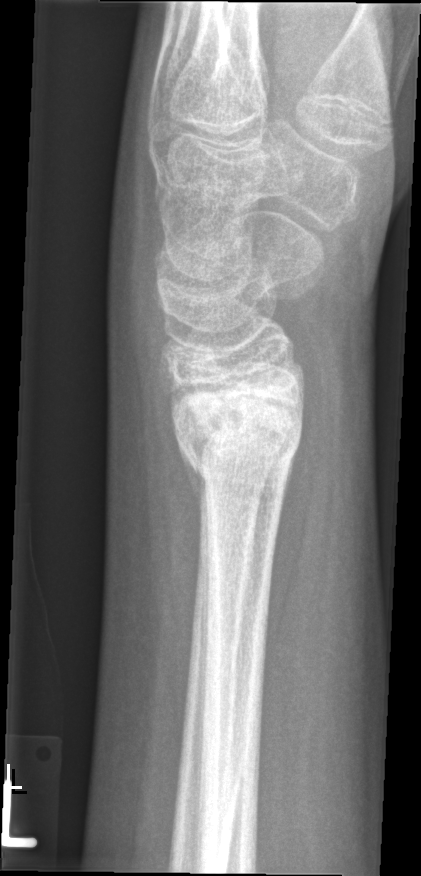

Left plain radiograph of the wrist · lateral · 12.8y F · image size 421x876 —
(coordinates are [x1, y1, x2, y2] in image pixels)
Periosteal thickening = 175 429 210 560 | 277 437 301 538
AO code = 23r-M/3.1; 23u-E/7
Osteopenia = present
Fx = 171 410 305 494